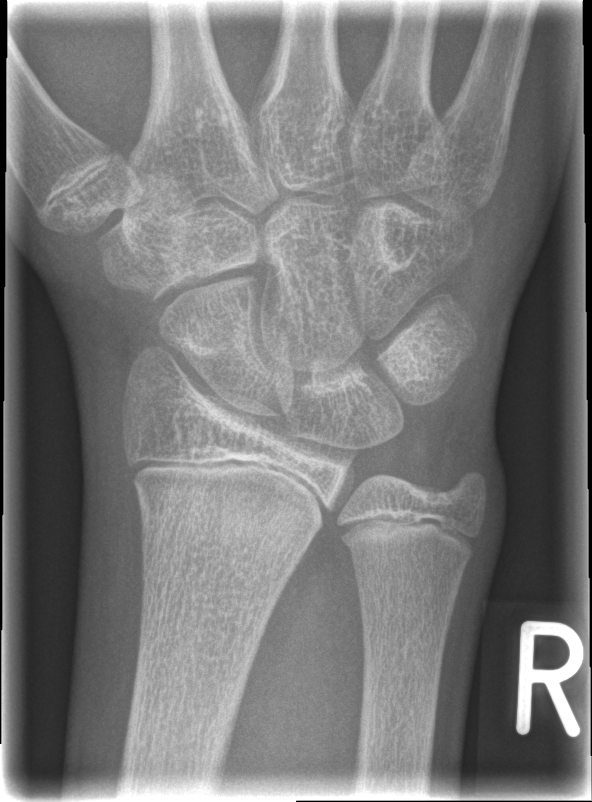
Right wrist plain radiograph of the wrist | PA/AP | 592x802.
Bounding boxes in image-pixel xyxy.
Decreased bone density (osteopenia).
Fracture classified AO/OTA 23-M/2.1.
Fracture identified at (left=133, top=478, right=323, bottom=551), (left=338, top=524, right=475, bottom=567).